Rt wrist X-ray; lat view
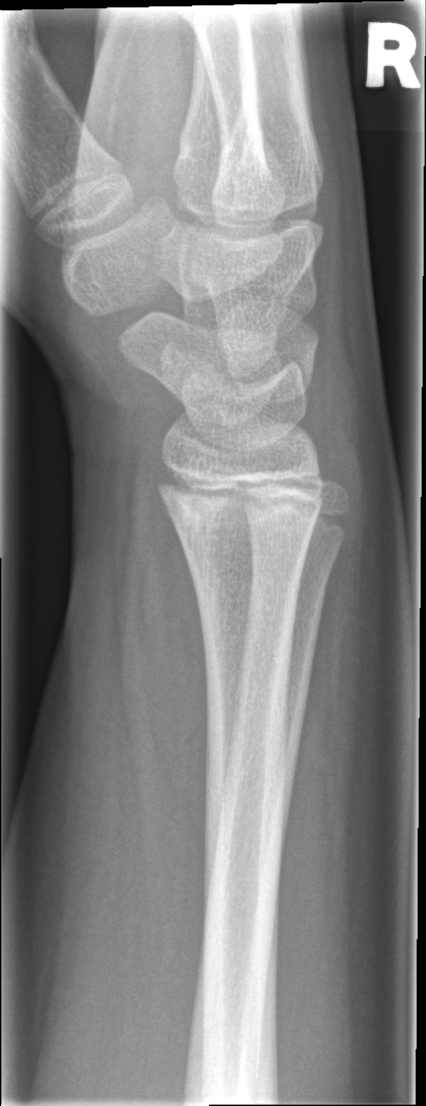

No fracture bounding box. Pronator sign identified at 128,442,215,866.